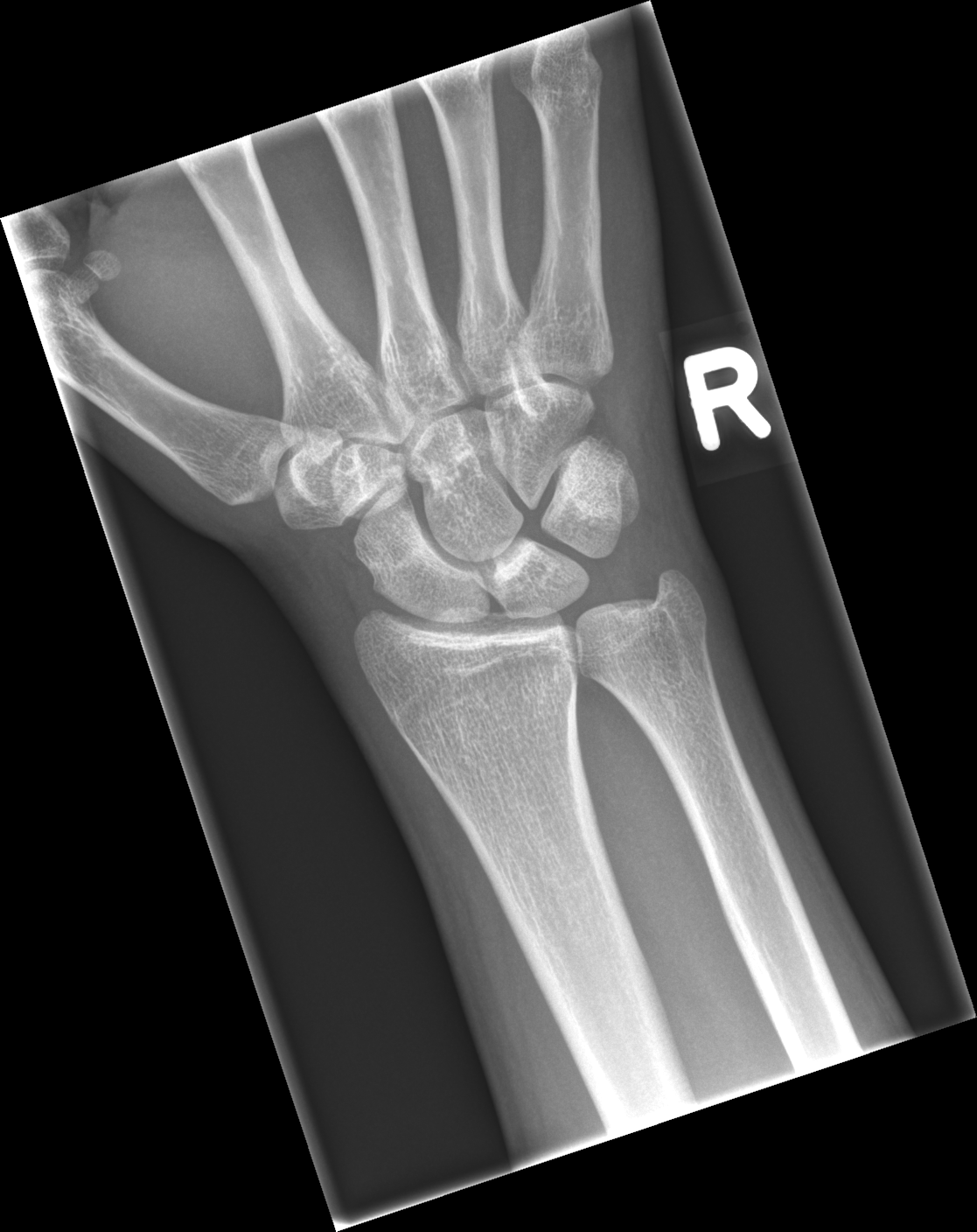 Posteroanterior view; R wrist XR; image size 977x1232:
FINDINGS: No Fx annotated.